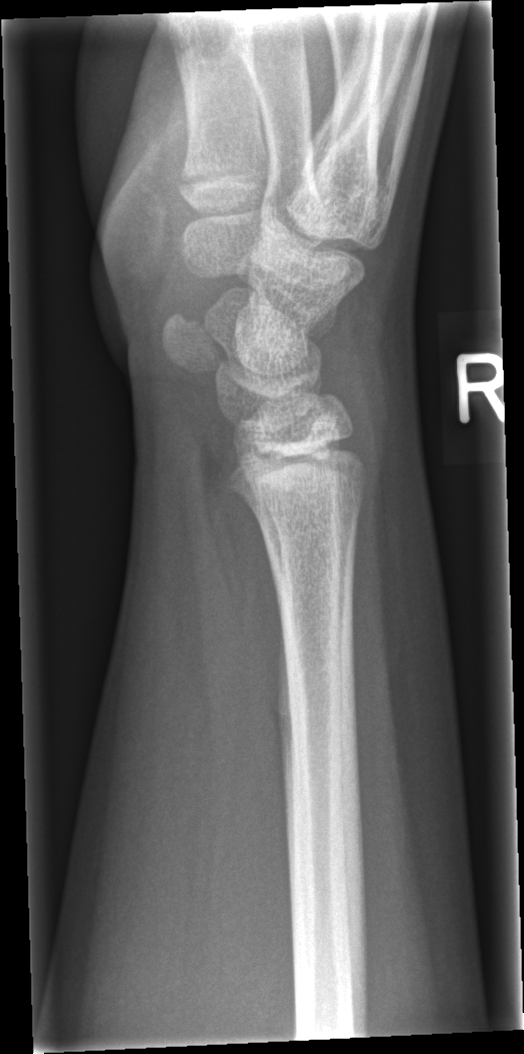 Right wrist plain film | lat projection | 524 x 1054 px
No fracture labeled.